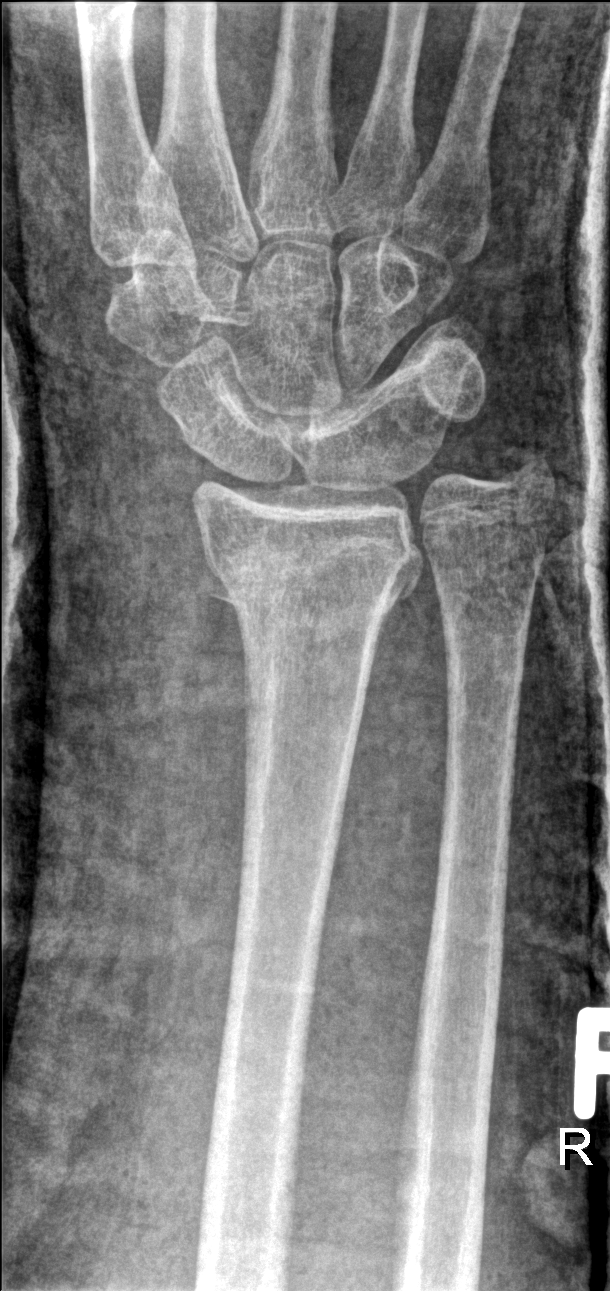 Right wrist plain film, posteroanterior view, imaged through cast, acquired on Siemens.
(coordinates are [x1, y1, x2, y2] in image pixels)
bone fracture: 1 @ (196, 543, 425, 630)
AO classification: 23r-M/3.1; 23u-E/7